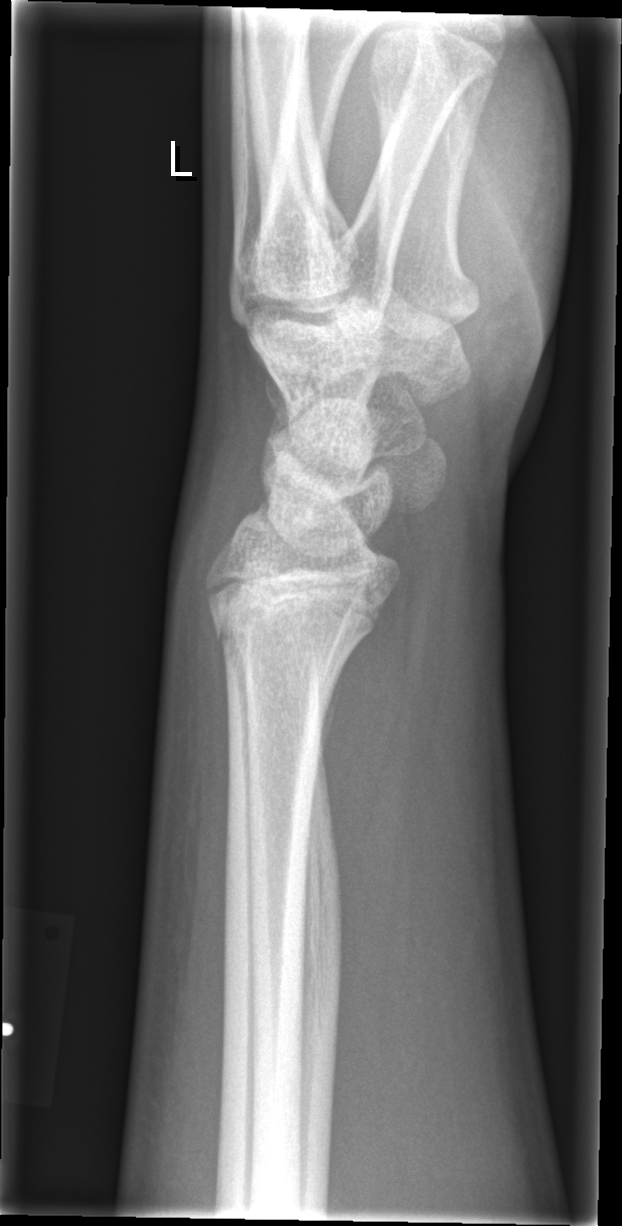

Left wrist radiograph · lat view · pediatric patient (boy, age 16.2)
fracture: <200,572>-<379,677>
ao: 23r-E/2.1; 23u-E/7